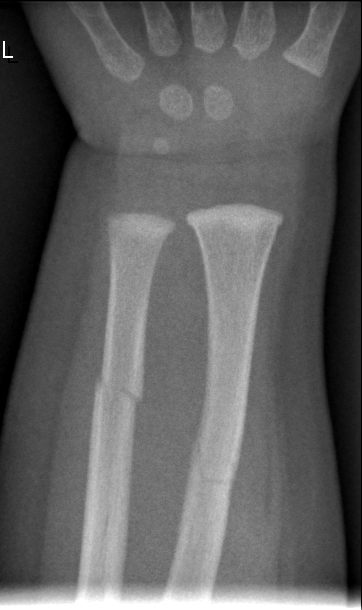

L wrist radiograph · frontal projection · presentation radiograph
AO/OTA classification: 22-D/2.1. Fractures — <185,426>-<244,500> <92,363>-<147,417>.